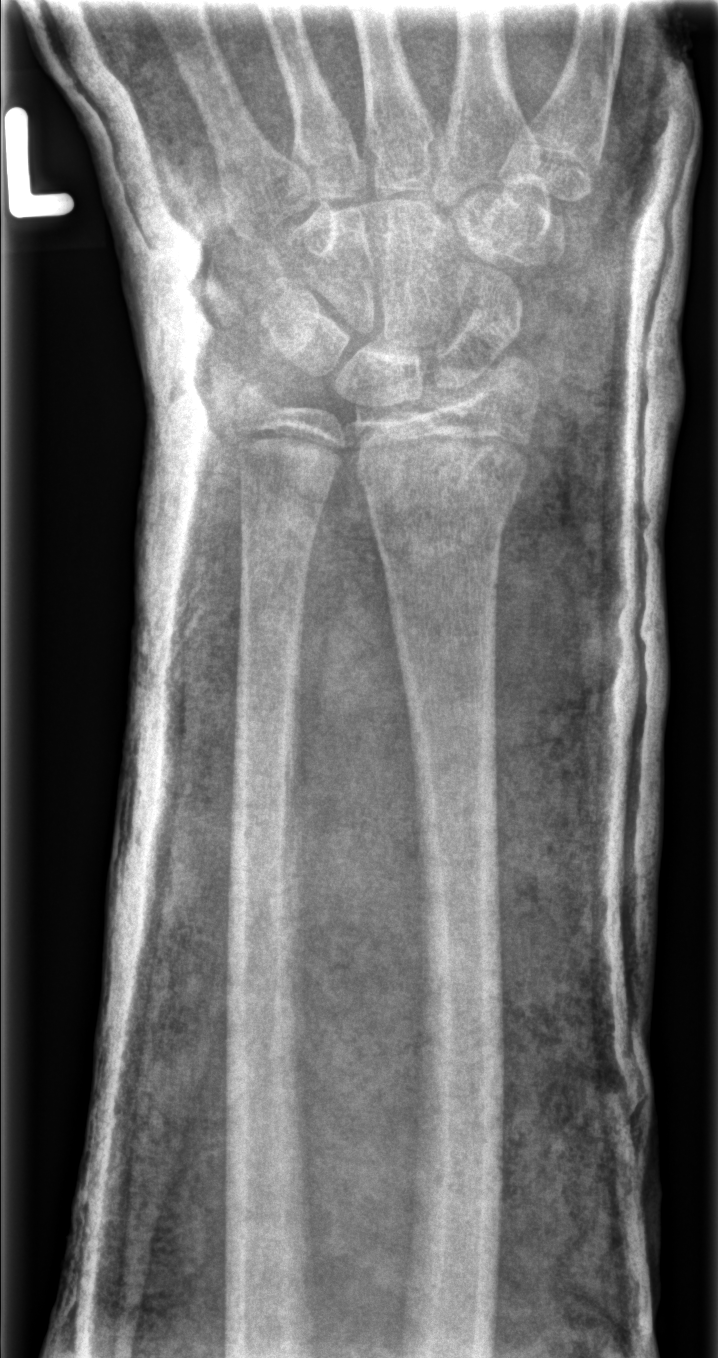

L plain radiograph of the wrist · AP view · 12y F · follow-up study:
Fx identified at [357, 427, 534, 553].